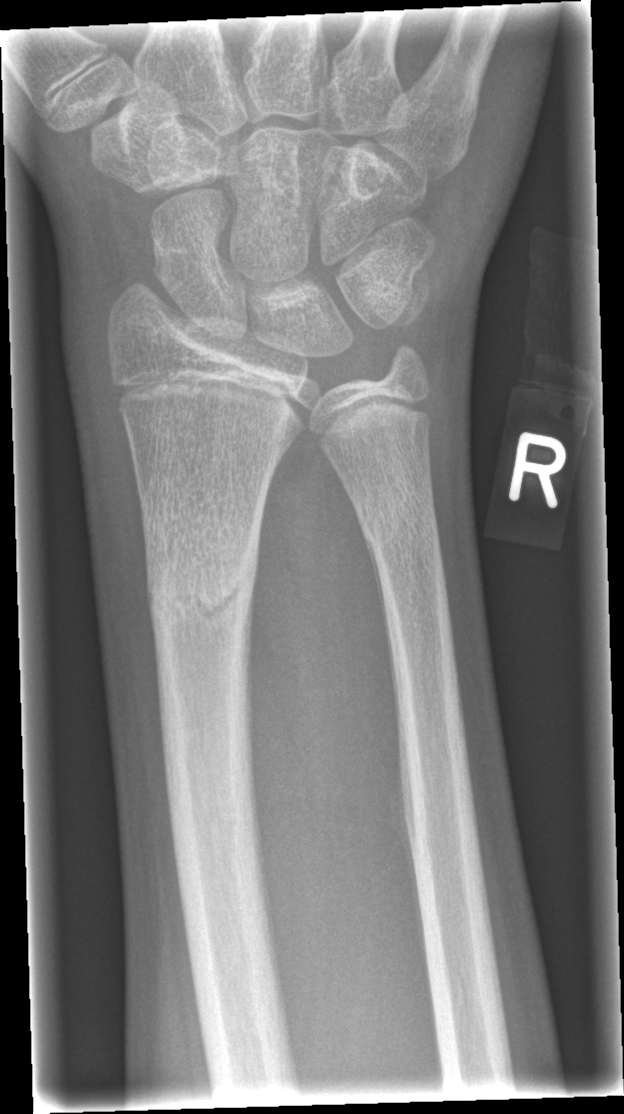 AP · R pediatric wrist radiograph · acquired on Siemens —
Fracture classified AO/OTA 23r-M/3.1; 23u-M/2.1. Bone fracture: 140 534 262 652
  356 482 444 563. Periosteal reaction identified at 365 539 430 973.